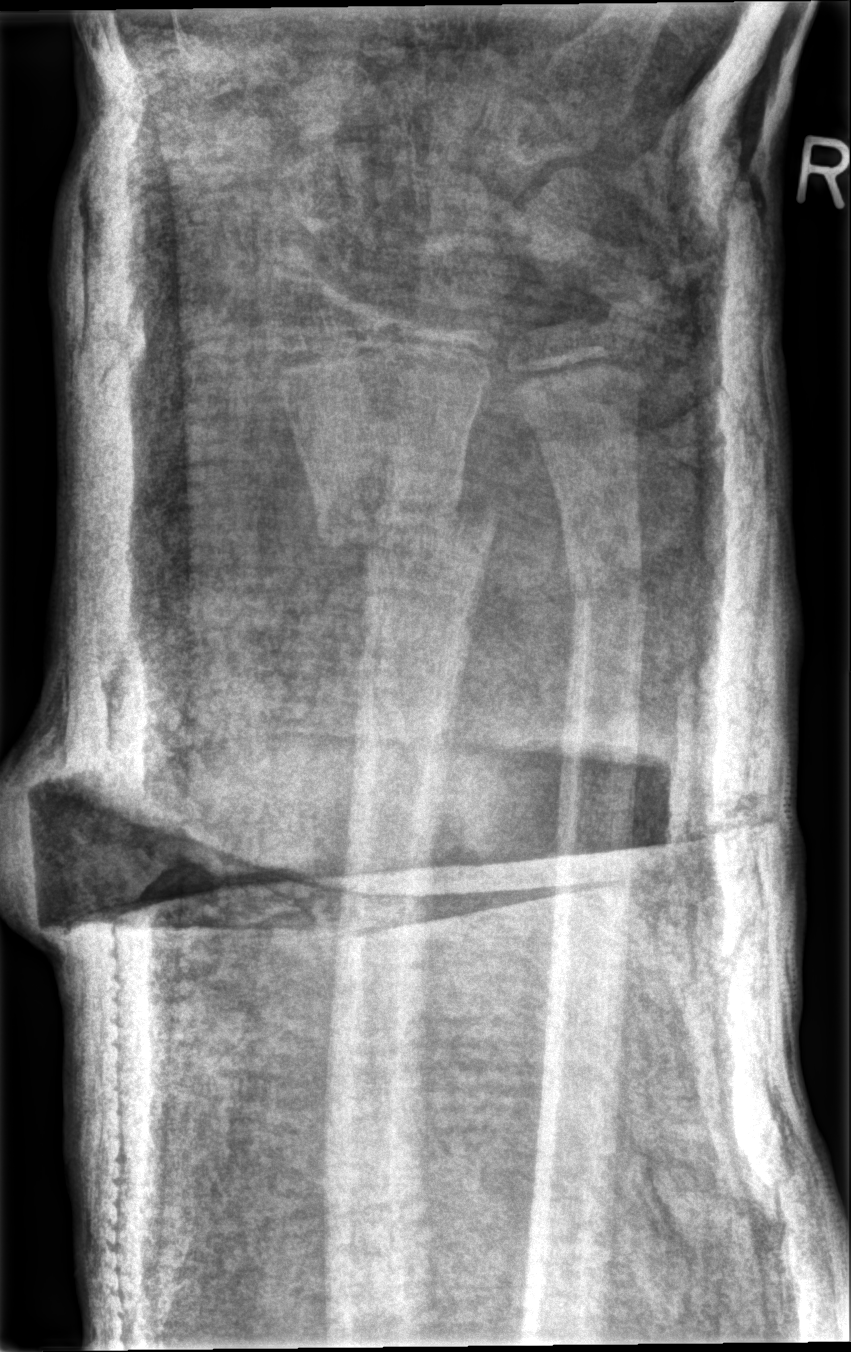

PA/AP, right wrist radiograph, 13.3y M, imaged through cast.
AO/OTA classification: 23r-M/3.1; 23u-M/2.1; 23u-E/7. Two Fx at (309, 456, 504, 574) (560, 550, 654, 615).